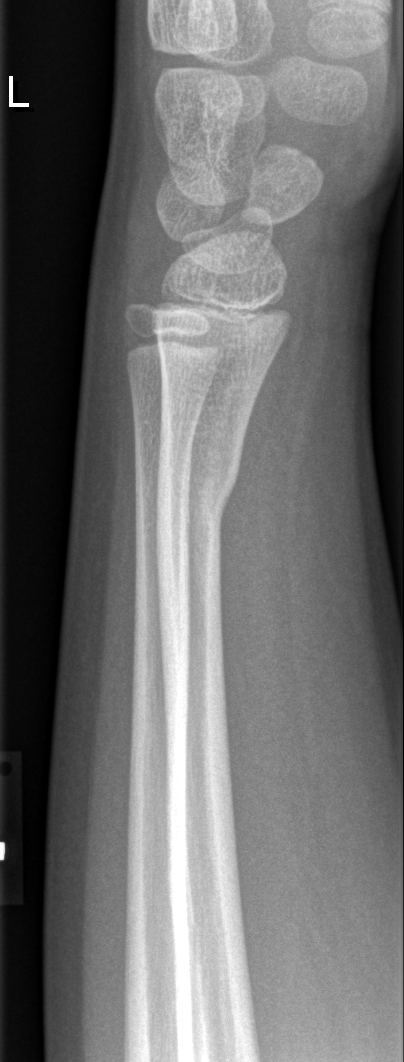

Lateral view; L wrist plain film; male, 9.4 yo; image size 404x1062
ao: 23r-M/2.1
fracture: 1 @ 148 462 244 532